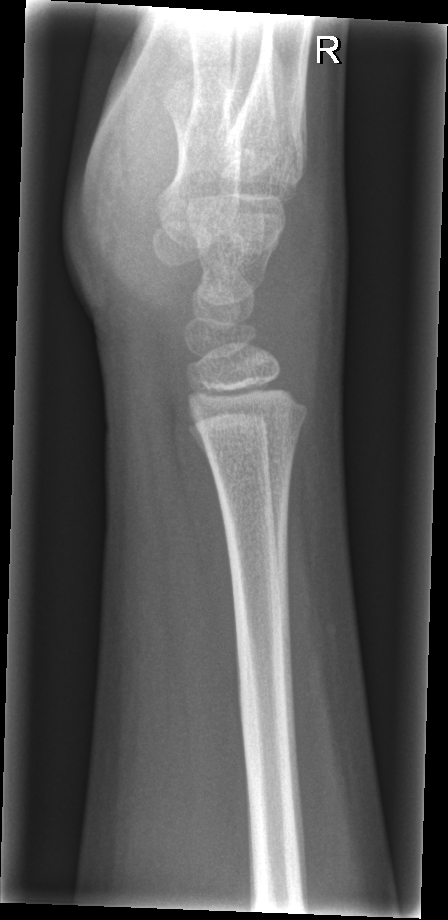

Right wrist X-ray | lat | 8.1y F | presentation radiograph | diagnosis uncertain | image 64.5 mm wide | image size 448x920:
Q: Fracture present?
A: Fracture: none labeled